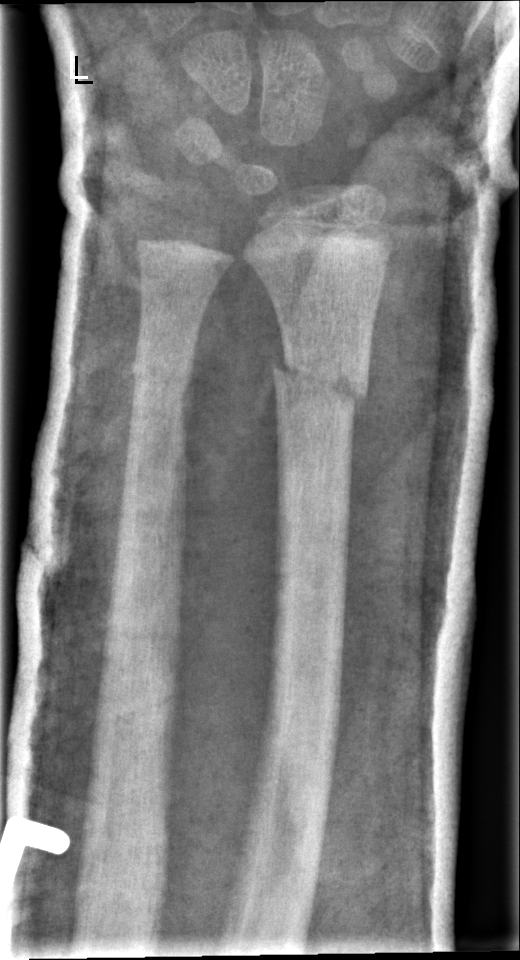

Lt wrist plain film · AP view · age 7 y, boy · in cast —
Findings: AO/OTA classification: 23r-M/3.1; 23u-M/2.1. Bone fracture identified at bbox(268, 350, 371, 419) bbox(130, 350, 197, 394).